Lt wrist radiograph · lateral view · acquired on Siemens · 410 by 964 pixels
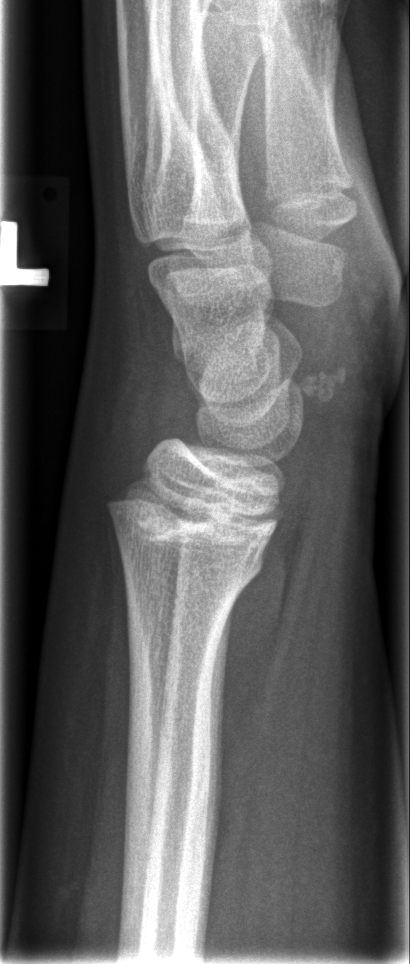

No Fx annotated.